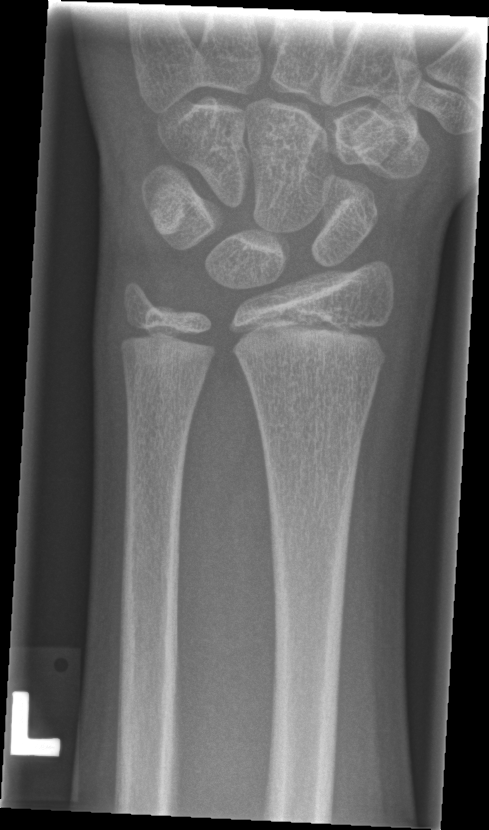

AP projection | left wrist radiograph
fracture = none labeled